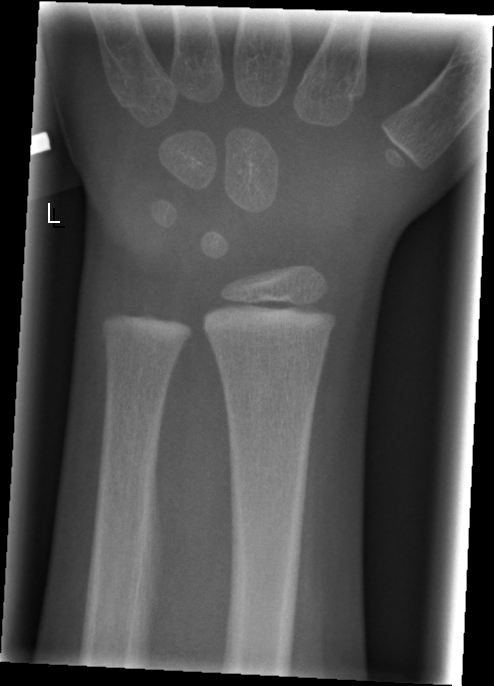 Frontal | Lt wrist X-ray | Siemens:
FINDINGS — No Fx annotated.